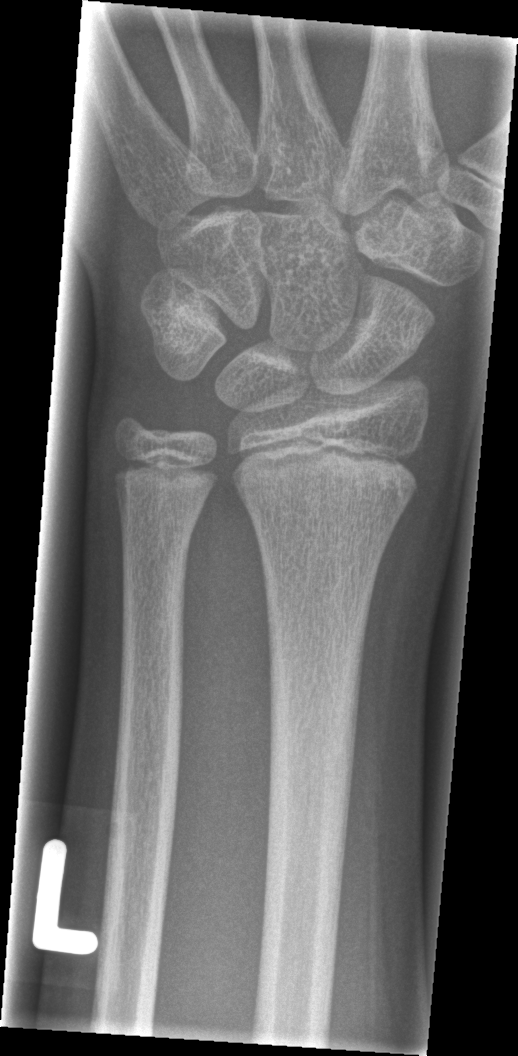 Frontal projection · left plain radiograph of the wrist · 74.6 mm image width
Findings: Fx: none.